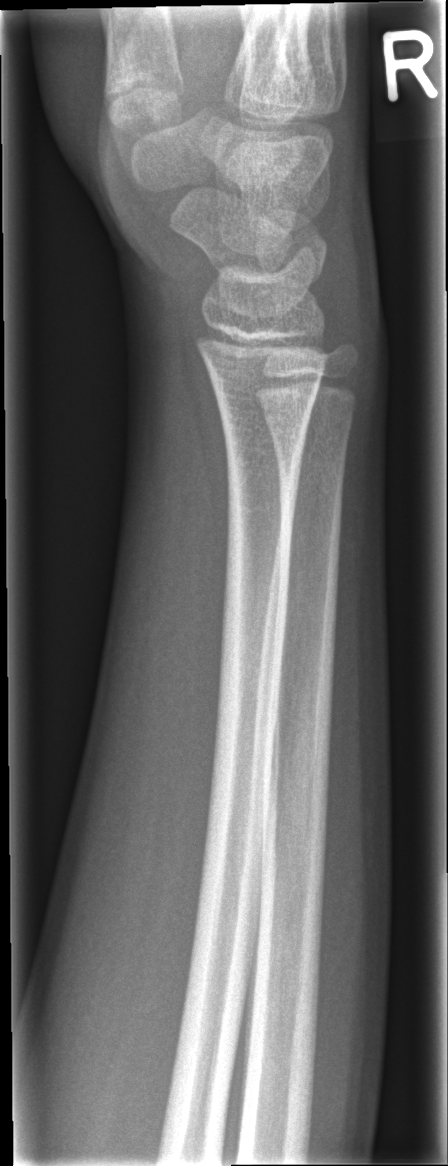
Right wrist X-ray | lateral projection | 11.7-year-old boy | 448x1166:
- No fracture annotation.